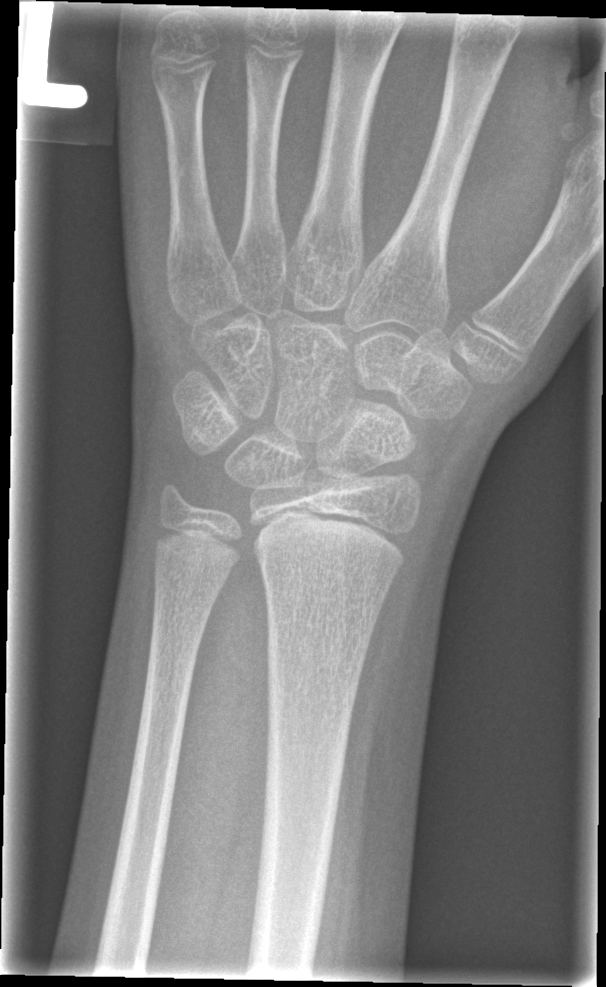
Left wrist radiograph · PA/AP view · pediatric patient (girl, age 11.2) · 87.3 mm image width —
fracture = none labeled